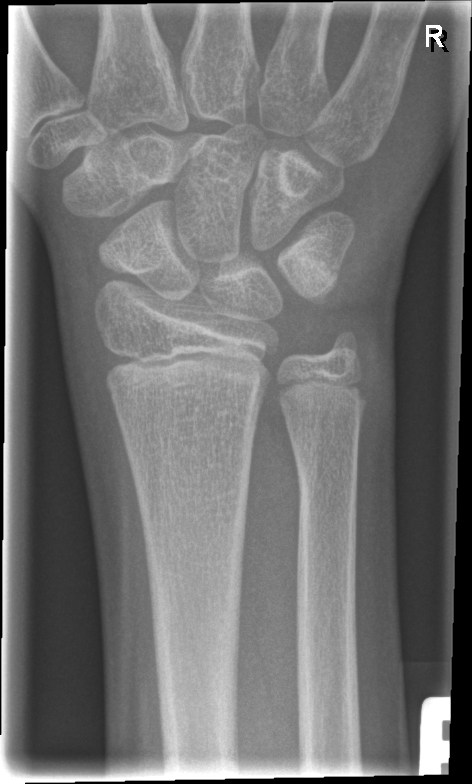
Right wrist plain radiograph of the wrist · frontal · 472 by 784 pixels —
No fracture annotation.